PA projection · left wrist pediatric wrist radiograph · 10y F · follow-up · 141.7 mm image width:

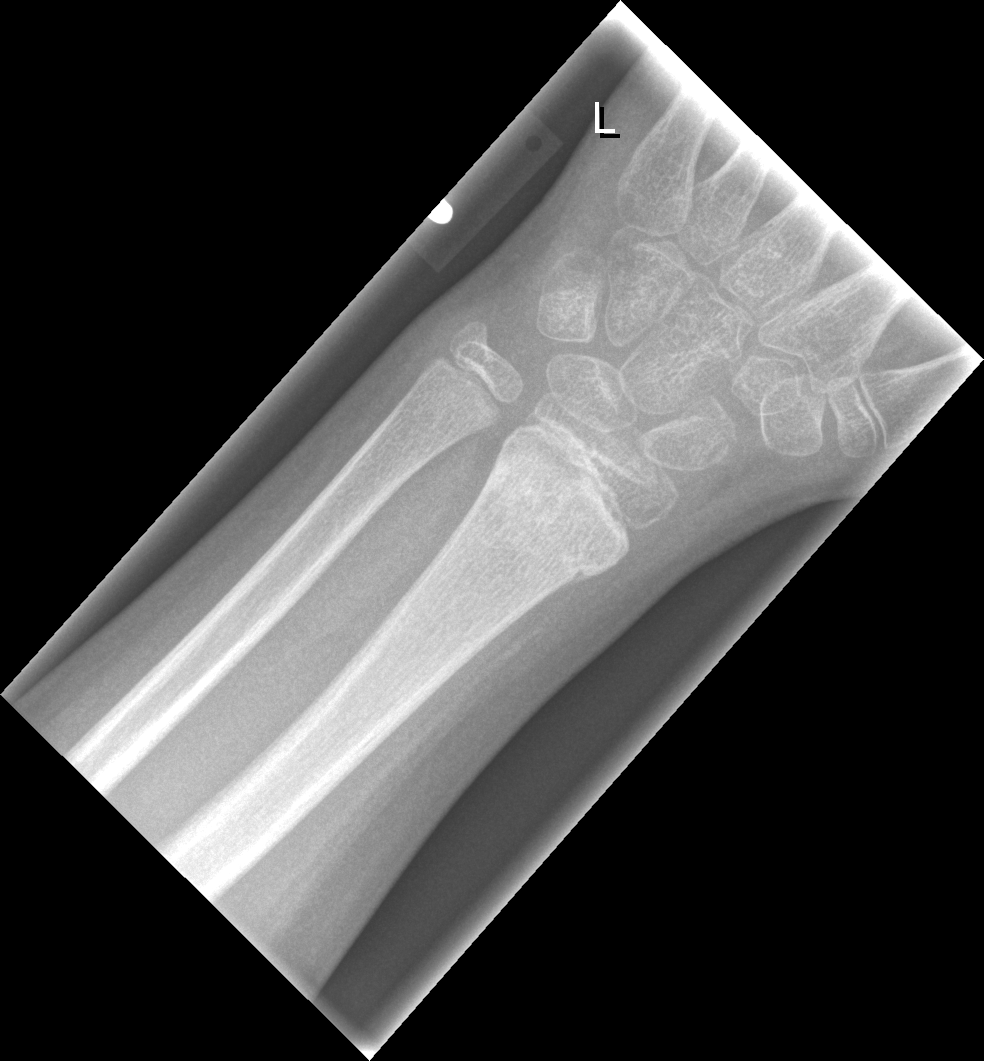 Osteopenic. One fracture at [x1=478, y1=449, x2=608, y2=592].